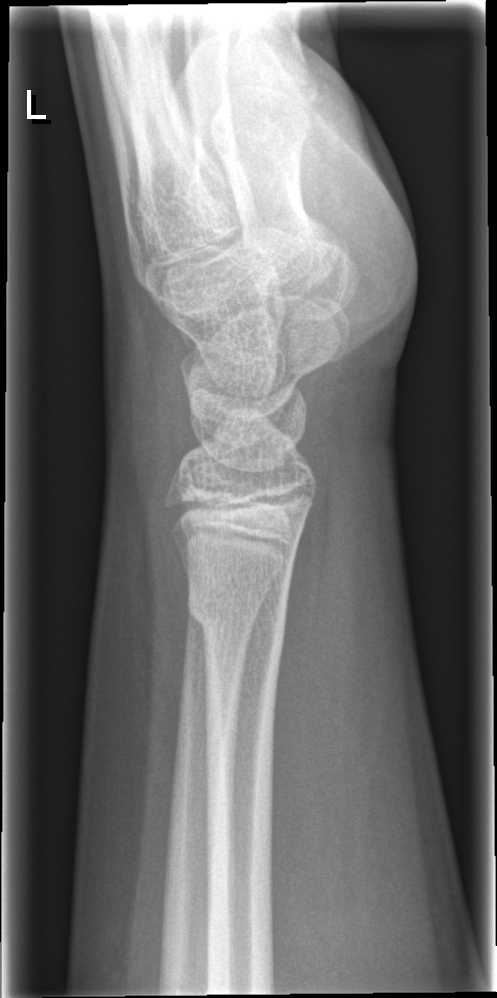
Lat projection · L plain radiograph of the wrist · 10.5y F.
(coordinates are [x1, y1, x2, y2] in image pixels)
Fx = 1 @ bbox(183, 581, 289, 653)